Lateral, Lt plain radiograph of the wrist, 14.2y M, 398 x 918 px. 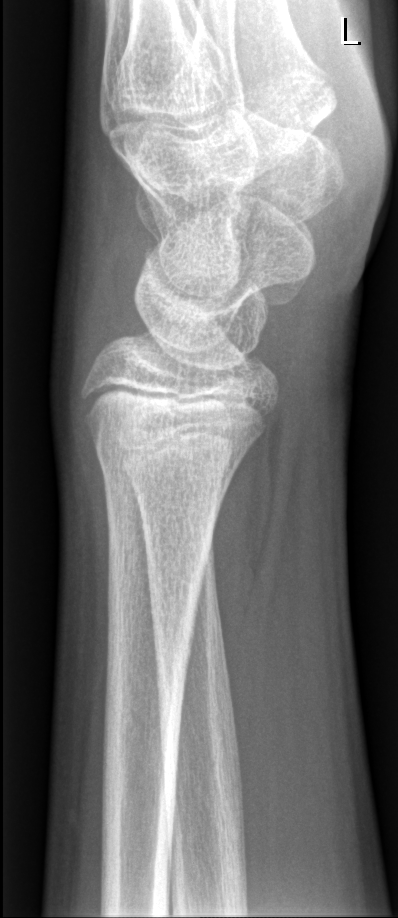 Pixel coordinates, top-left origin, xyxy. Bone fracture identified at 83 415 260 497.